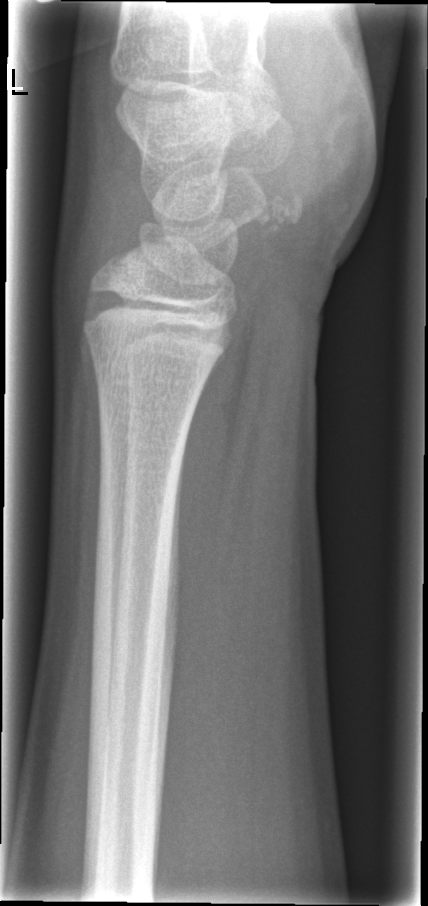
Left wrist plain film, lateral, boy, 11.9 yo —
{
  "fracture": "none labeled"
}